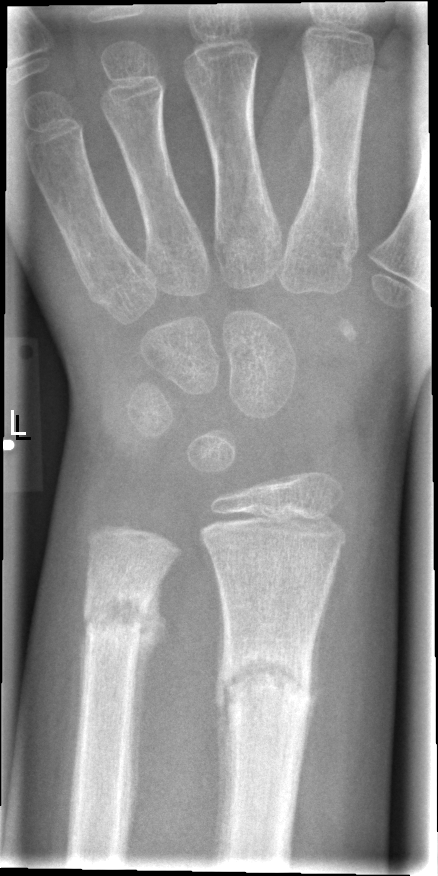
PA projection · left wrist plain film —
Bone fractures — [x1=211, y1=643, x2=320, y2=733], [x1=79, y1=587, x2=161, y2=647].
AO/OTA classification: 23-M/3.1.
Periosteal thickening: [x1=126, y1=582, x2=168, y2=837], [x1=303, y1=570, x2=335, y2=762], [x1=212, y1=587, x2=229, y2=866], [x1=79, y1=636, x2=87, y2=721].